Lat projection; R pediatric wrist radiograph; age 16.3 y, female; acquired on Siemens — 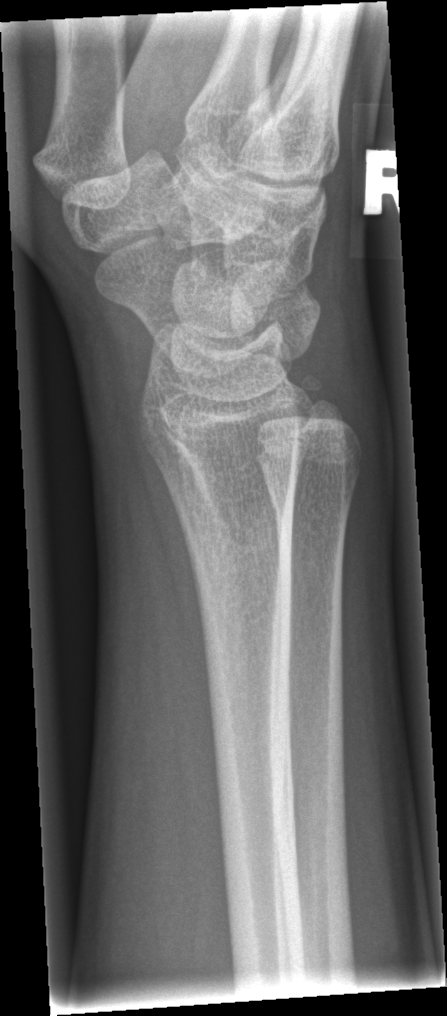
FINDINGS — Fracture identified at <297,371>-<352,436>.